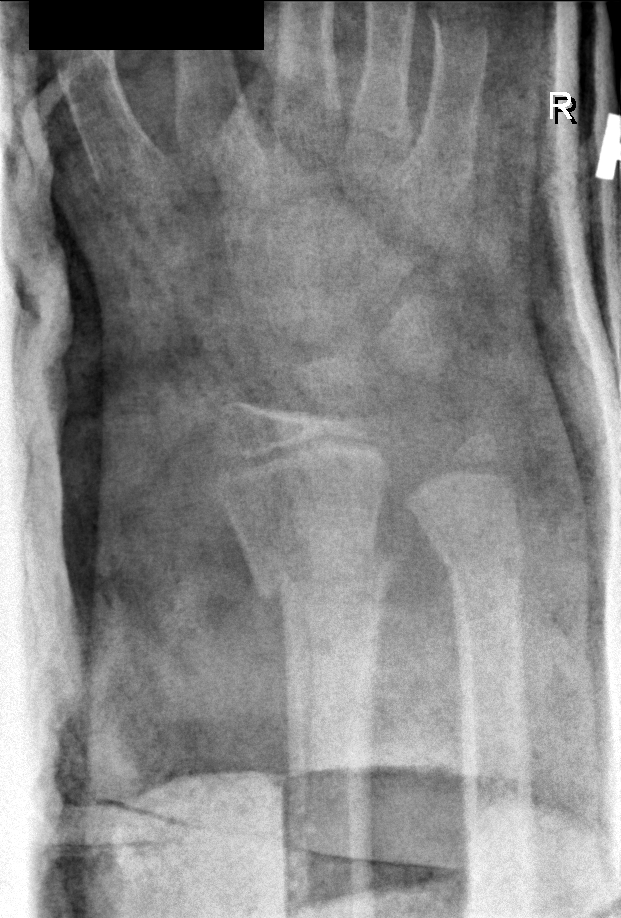 Right wrist plain film | PA/AP view | 8.7y M | follow-up | cast present | 621 x 918 px:
(bounding boxes in image-pixel xyxy)
Q: What is the AO/OTA classification?
A: AO code 23r-M/3.1; 23u-M/2.1
Q: Fracture present?
A: Fx — 249 539 398 626 | 438 534 529 587